Left wrist plain film · lat projection · 10-year-old boy · initial study
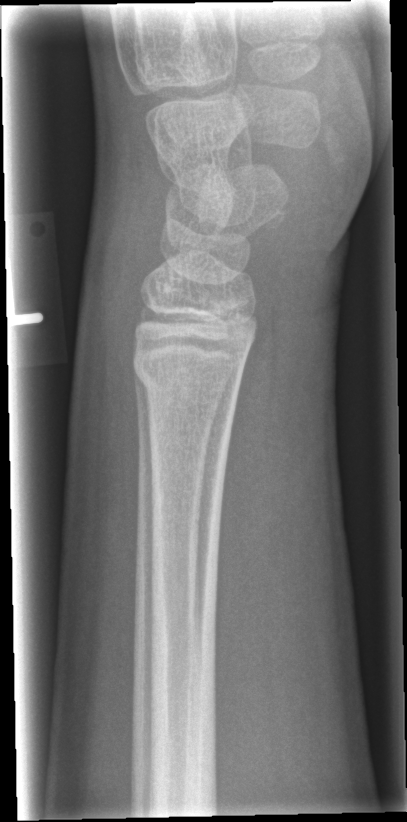 FINDINGS — AO/OTA classification: 23r-M/2.1. One fracture at [x1=131, y1=354, x2=245, y2=401].